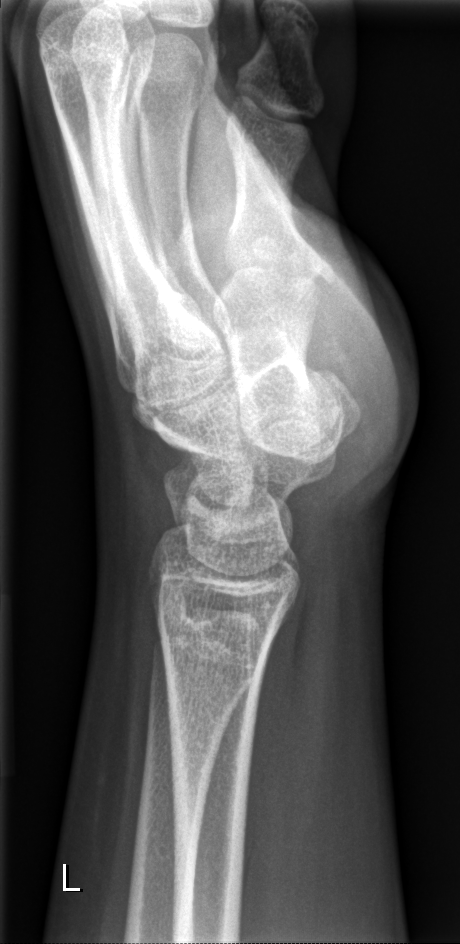 Left wrist X-ray | lateral projection —
Findings: No Fx annotated.